Lat · left wrist plain film · 11.1-year-old boy · image 74.3 mm wide — 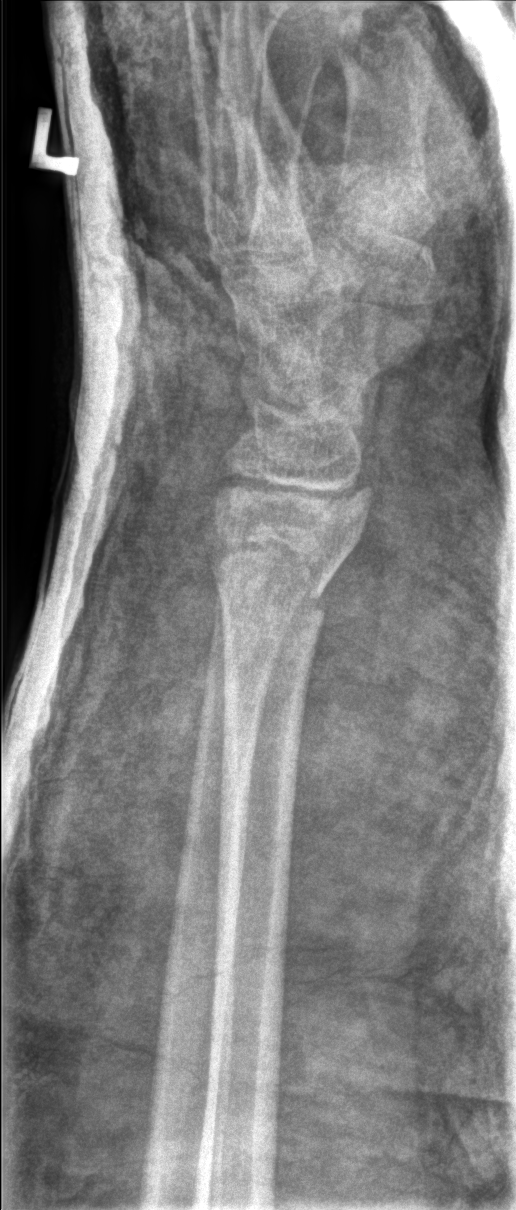

Findings: AO code 23r-M/3.1; 23u-E/7. Fracture: 189,503,365,651.